R wrist radiograph, lateral, initial study, image 78.8 mm wide.
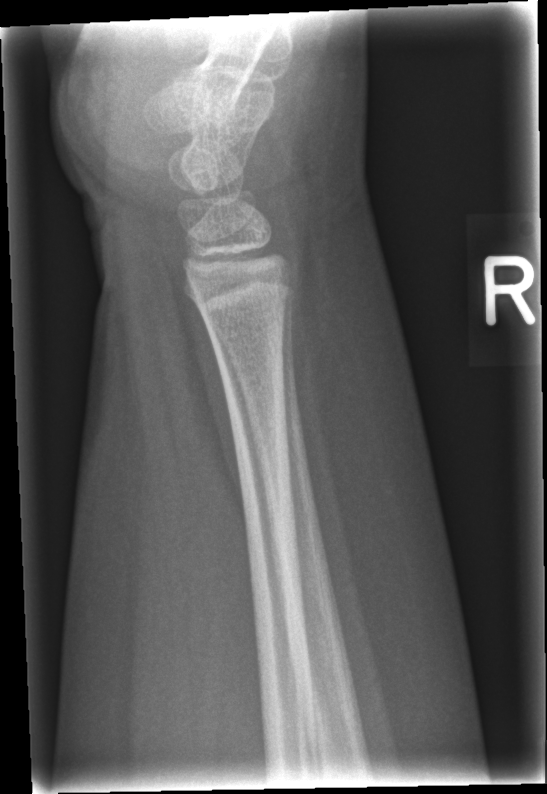

{"fracture": "none labeled"}